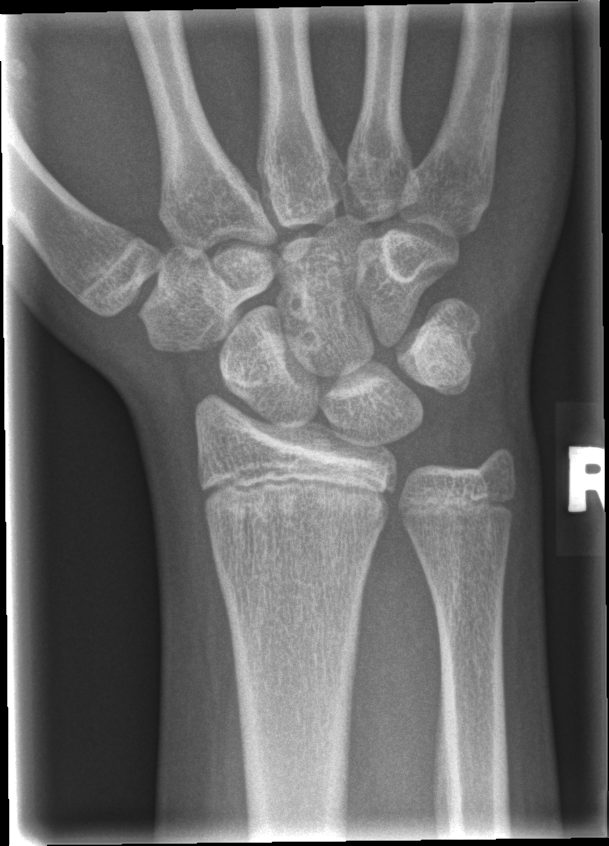 AP · R pediatric wrist radiograph · age 12.5 y, girl · presentation radiograph
No fracture annotation.